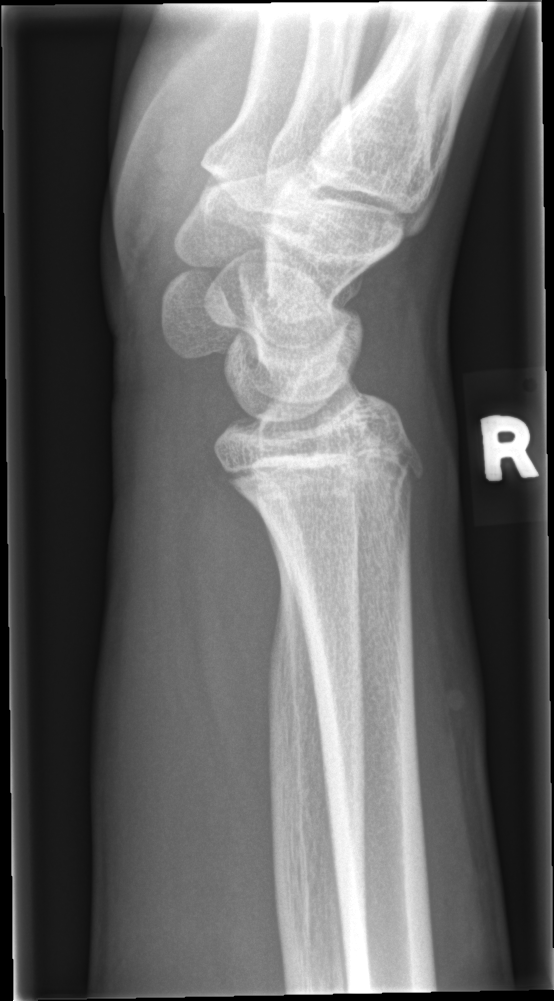

Lateral view; right wrist XR.
FINDINGS: Fx: none.